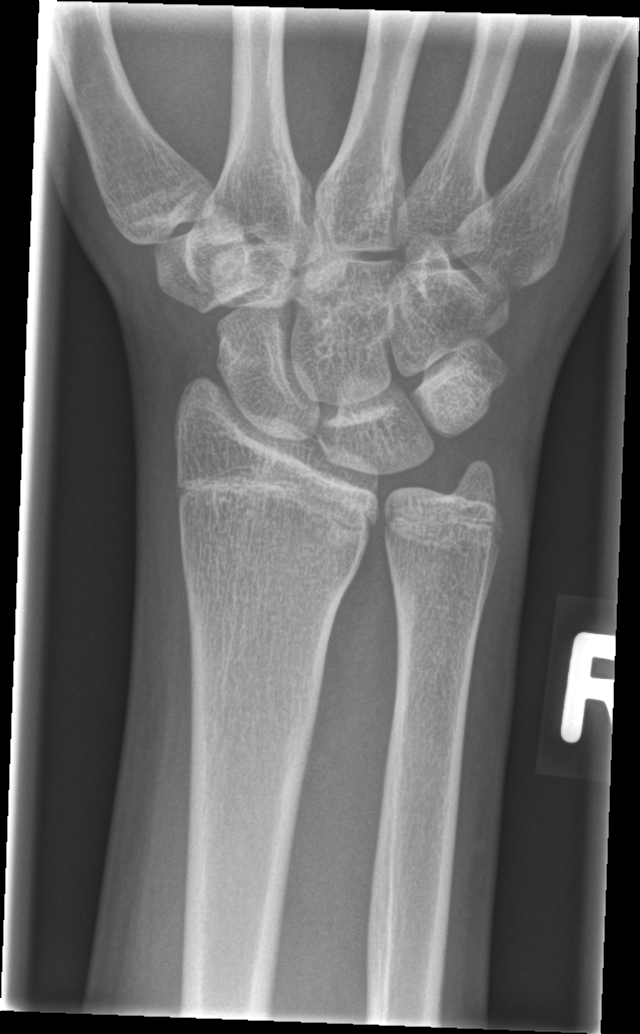
PA/AP projection, right plain radiograph of the wrist
No fracture bounding box.